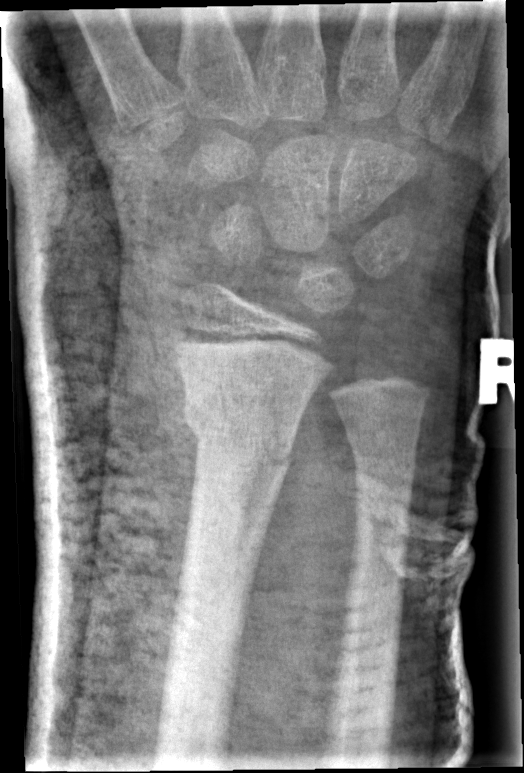

Rt wrist plain film · PA projection —
Fracture: bbox(181, 396, 296, 476) bbox(344, 432, 418, 478).